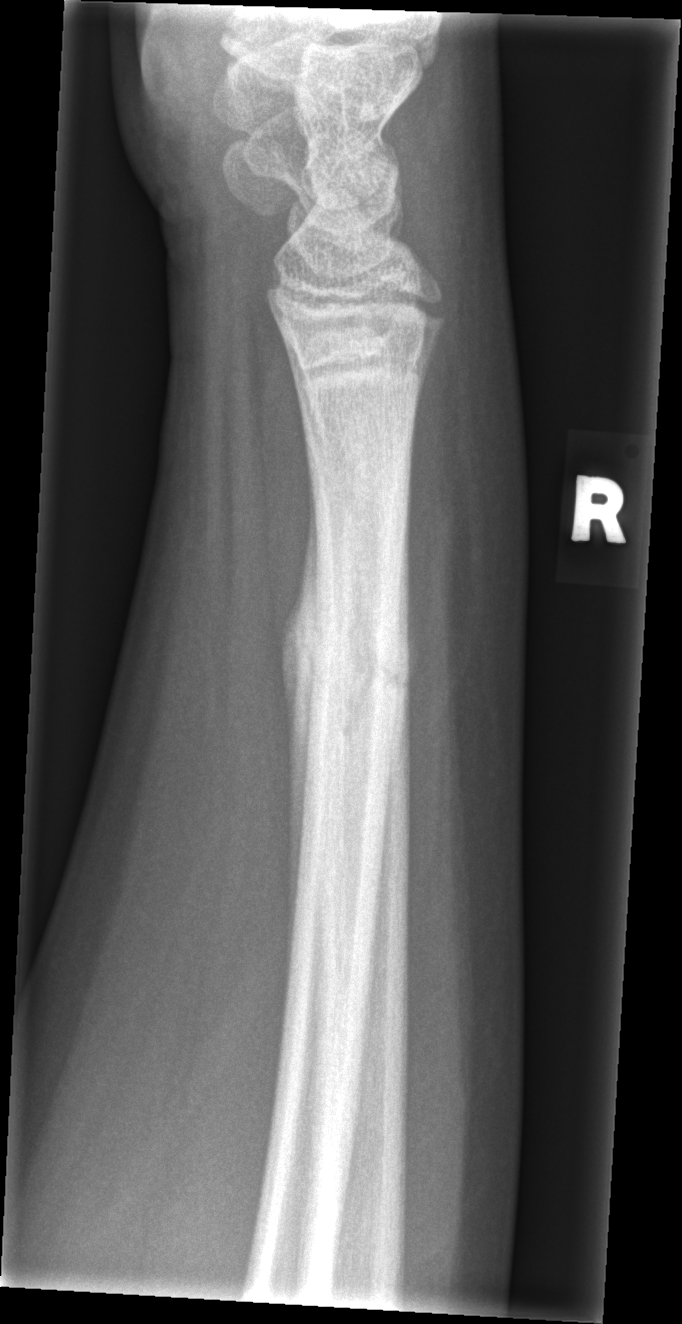
Rt plain radiograph of the wrist; lateral view; pediatric patient (male, age 13.3); image size 682x1324 —
Periosteal new bone: 1 @ 282 483 323 1037
Osteopenia: present
Bone fracture: 283 609 416 737
AO code: 22r-D/2.1